R wrist X-ray · PA/AP projection 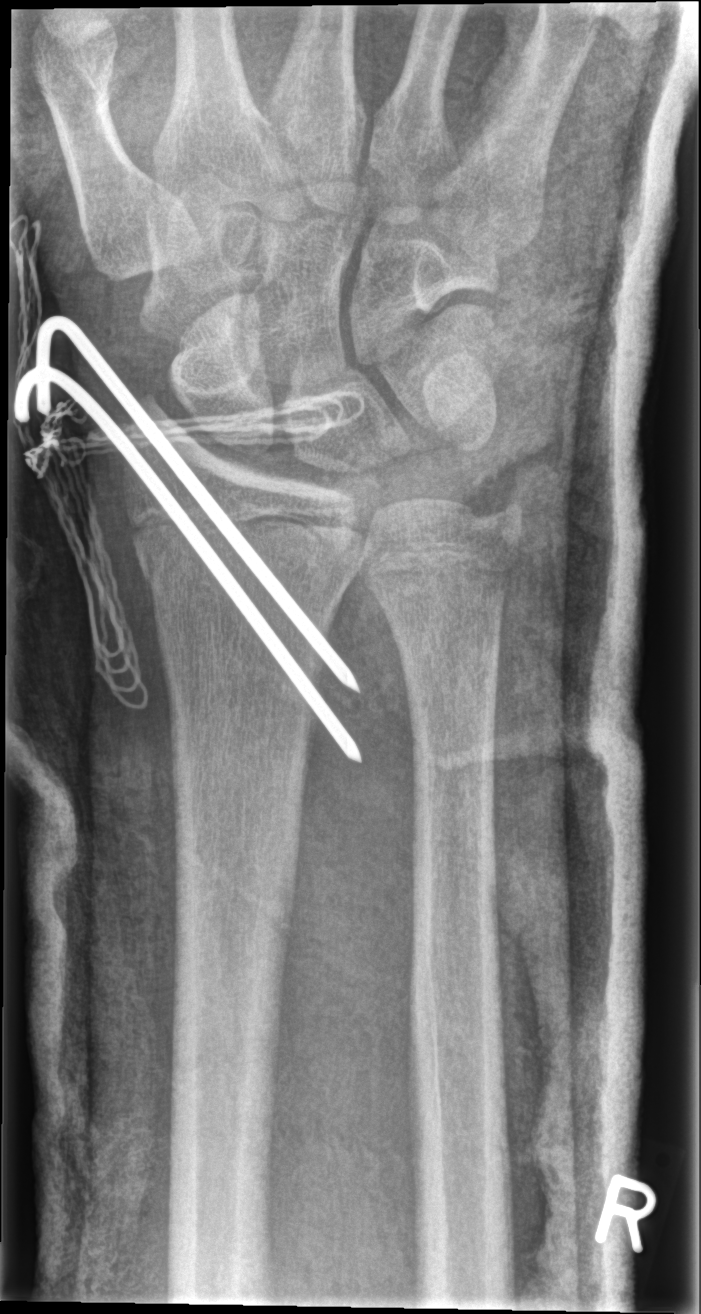
AO classification: 23r-E/2.1; 23u-E/7
Metal: 1 @ (14, 314, 366, 769)
Fracture: 2 @ (132, 514, 376, 592); (467, 468, 529, 530)